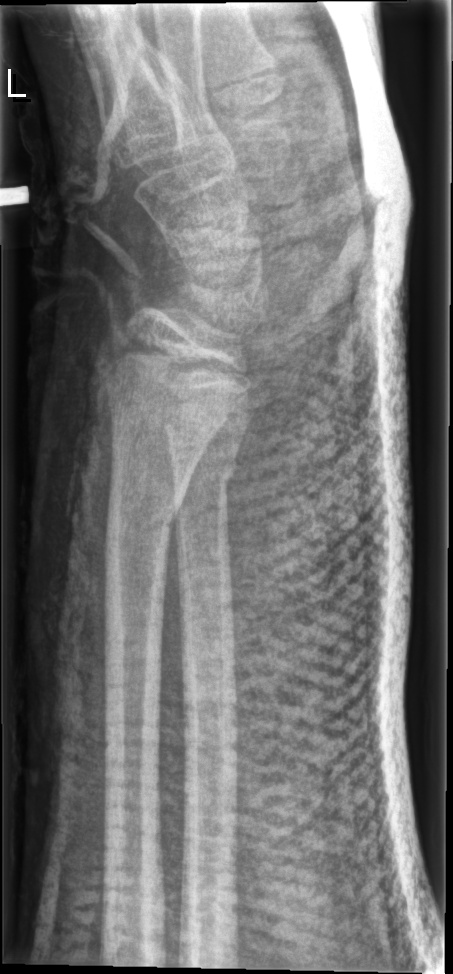

Lateral; L plain radiograph of the wrist; 11y M.
Boxes as x1,y1,x2,y2 (top-left / bottom-right, pixel units). AO code 23r-M/3.1; 23u-M/2.1. Bone fractures — bbox(100, 485, 184, 551), bbox(169, 449, 240, 507).